Lat view | Rt pediatric wrist radiograph | 11.2-year-old male | presentation radiograph | 400 by 1046 pixels
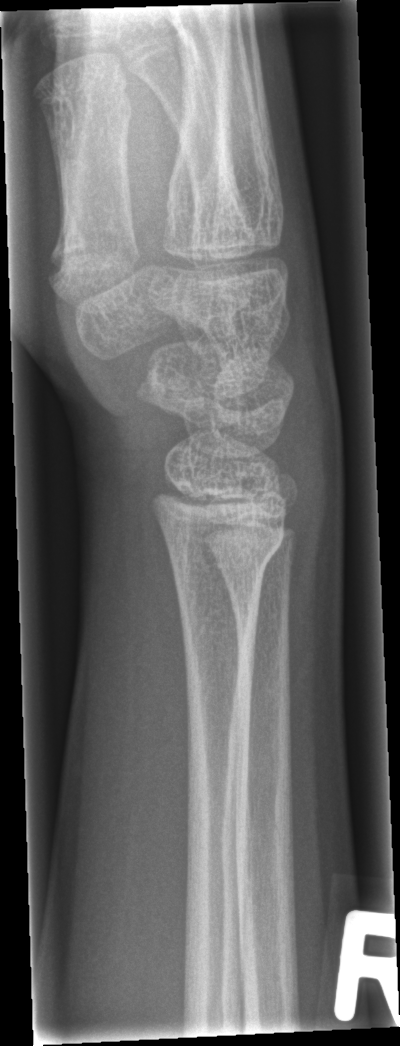

(bounding boxes in image-pixel xyxy)
Q: Locate any fractures.
A: Fx: 155,518,286,587